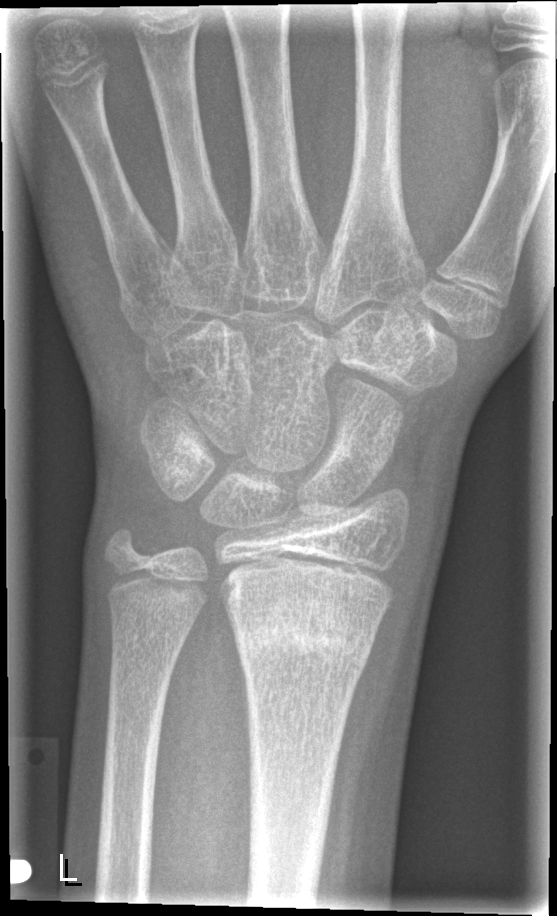
Frontal, L plain radiograph of the wrist, acquired on Siemens.
Boxes as x1,y1,x2,y2 (top-left / bottom-right, pixel units).
Fx identified at <232,606>-<379,674>.